L wrist X-ray | AP view | age 16.4 y, male | presentation radiograph —

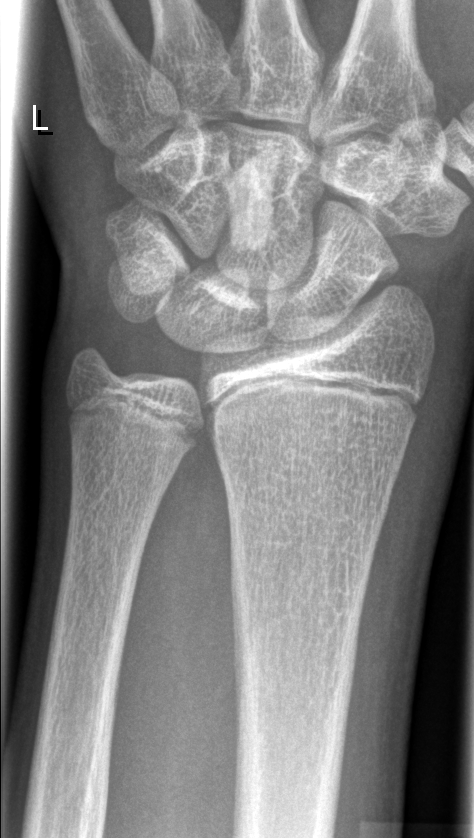

• Coordinates are [x1, y1, x2, y2] in image pixels.
• Fx: none.
• One bone lesion at (left=218, top=158, right=274, bottom=255).